Lat projection · R wrist XR · 334 x 904 px
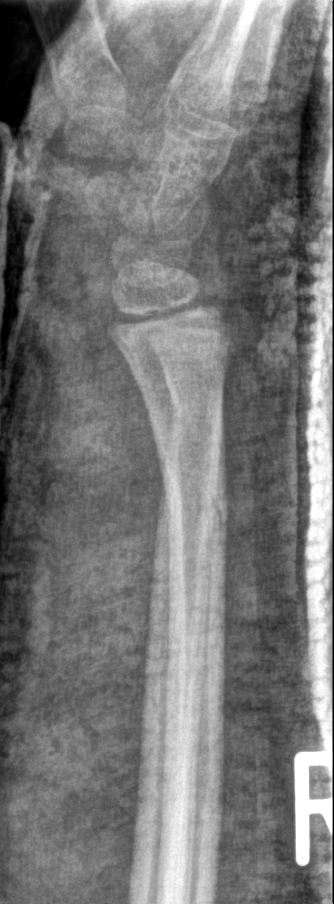 Fx: <161,469>-<233,552>; <166,379>-<229,436>
AO/OTA: 23r-M/3.1; 23u-M/2.1